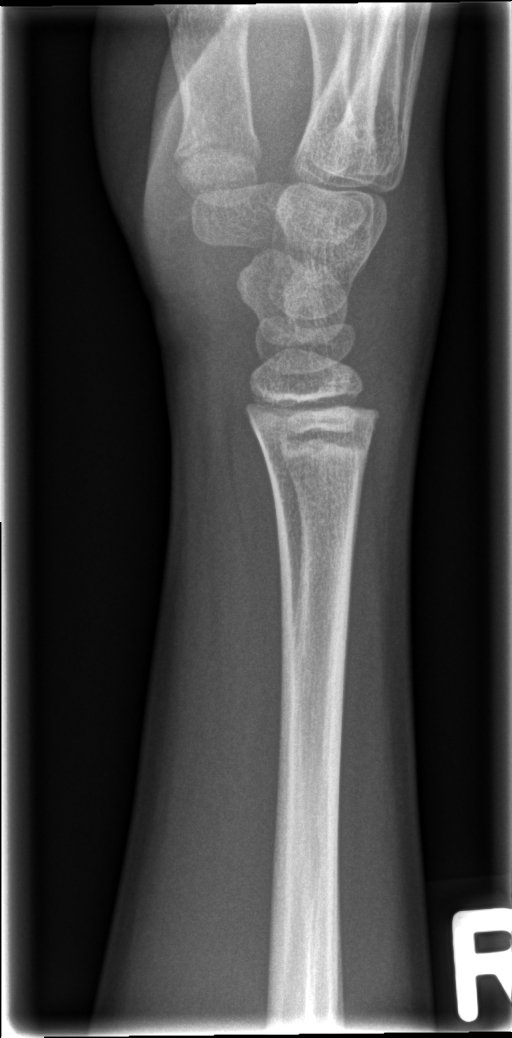
Lateral · right plain radiograph of the wrist
• Bounding boxes in image-pixel xyxy.
• Soft tissue abnormality — [x1=348, y1=149, x2=450, y2=408].
• Fx: none.